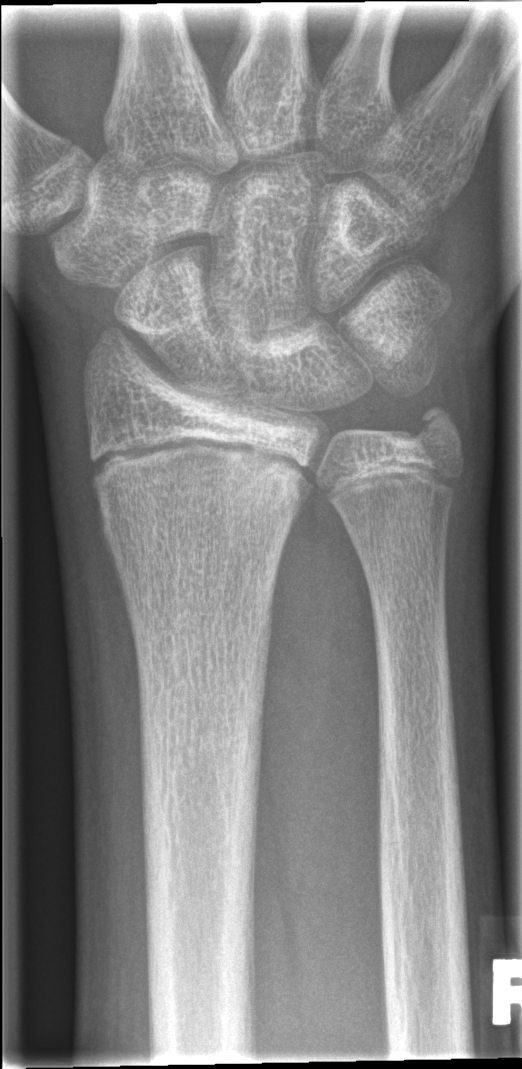 Right wrist XR · frontal view · pediatric patient (male, age 15.6).
Boxes as x1,y1,x2,y2 (top-left / bottom-right, pixel units). Fractures — (86, 439, 319, 530) (411, 400, 465, 449). Fracture classified AO/OTA 23r-E/2.1; 23u-E/7.